PA/AP view | left wrist radiograph | follow-up
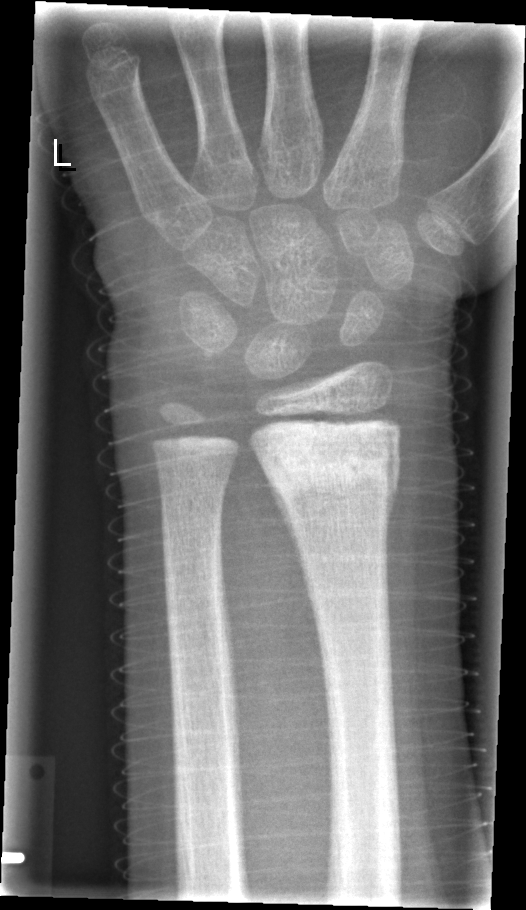

  fracture: (254, 397, 404, 516)
  periostealreaction: 2 @ (264, 469, 324, 660), (385, 452, 401, 554)